Left wrist plain film · PA view · 11.7y M · subsequent exam · 628x992 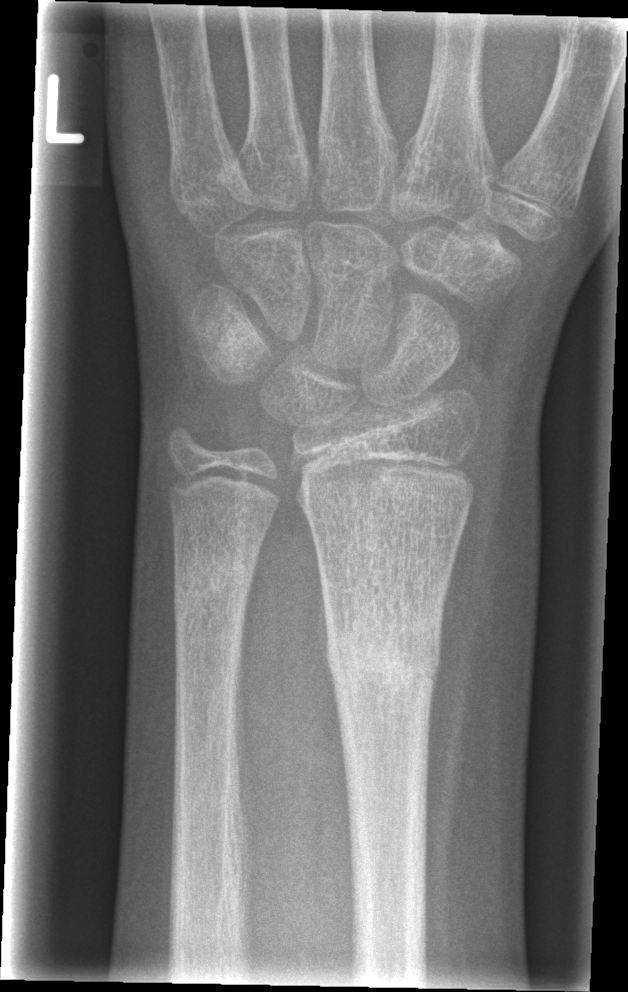 {
  "fracture": "[x1=323, y1=609, x2=444, y2=699], [x1=169, y1=551, x2=256, y2=620]",
  "osteopenia": "present"
}